Lateral view | Lt wrist plain film | pediatric patient (male, age 15.7) —
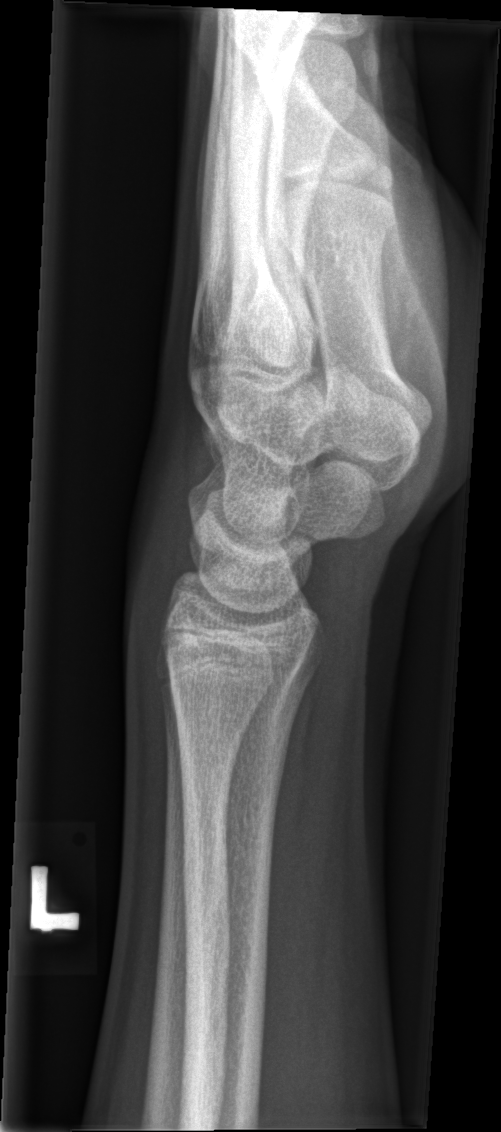 No fracture annotation.